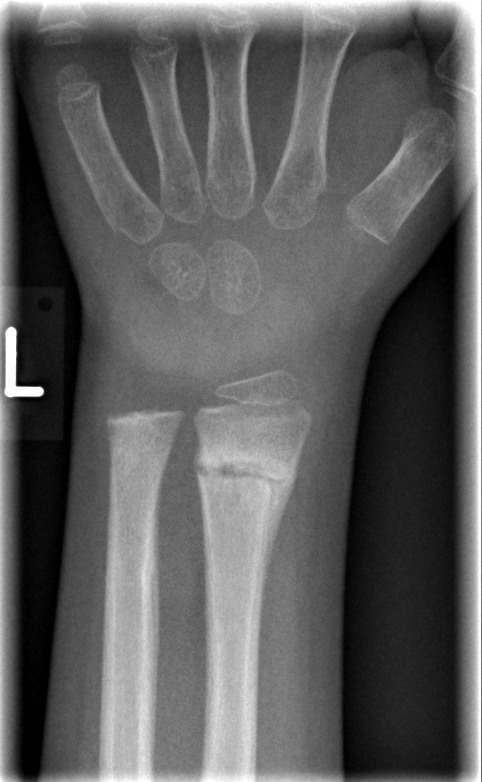

Frontal projection | Lt wrist radiograph | age 3.9 y, male | follow-up study —
{"periostealreaction": "1 @ 261 447 302 627", "fracture": "2 @ 194 440 295 509; 103 412 171 479"}